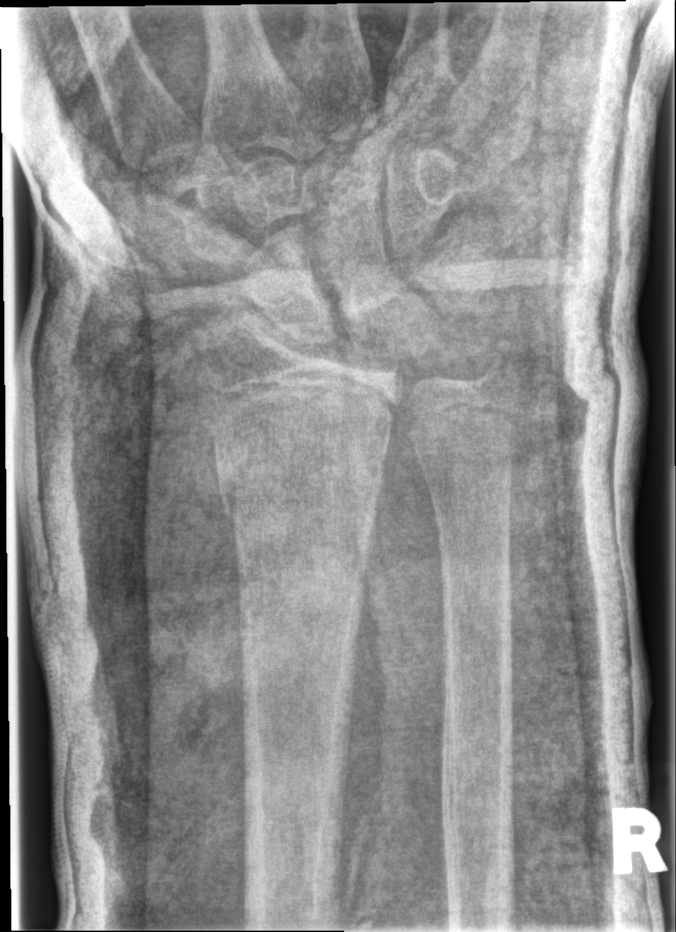 Right wrist plain film, PA, cast in situ —
Q: Is there a fracture?
A: Bone fractures — bbox(212, 425, 393, 522), bbox(464, 332, 527, 398)
Q: What is the AO/OTA classification?
A: Fracture classified AO/OTA 23r-M/3.1; 23u-E/7